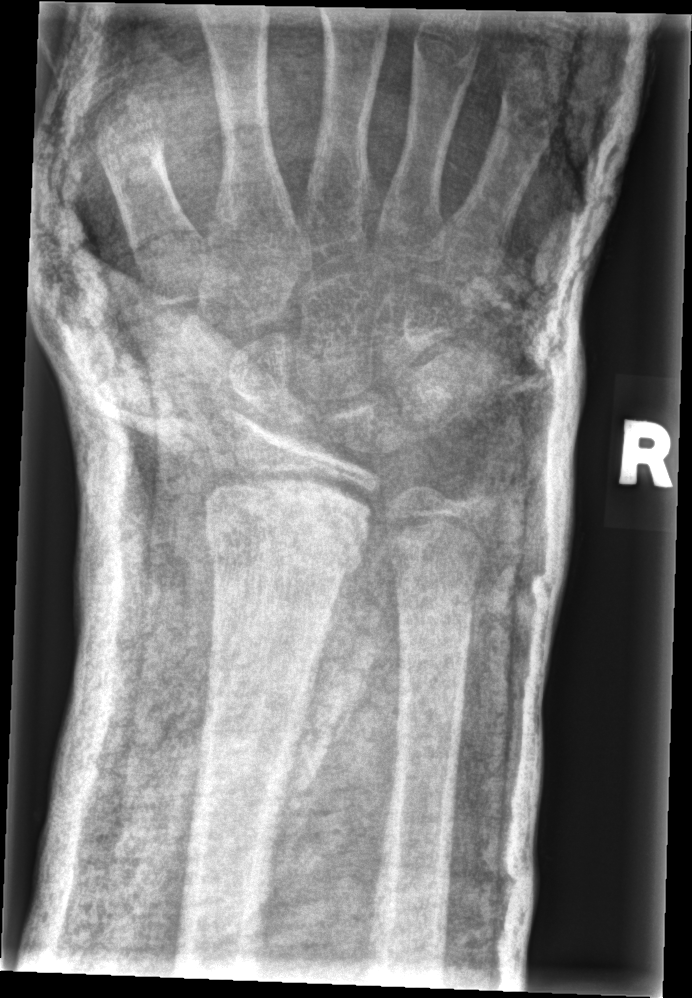

PA/AP, right wrist plain radiograph of the wrist, age 9.9 y, female
Findings: AO code 23r-E/2.1; 23u-E/7. Bone fracture: 199,495,369,584.